Lat; left wrist XR; subsequent exam; detector: Siemens; 452 by 1050 pixels.

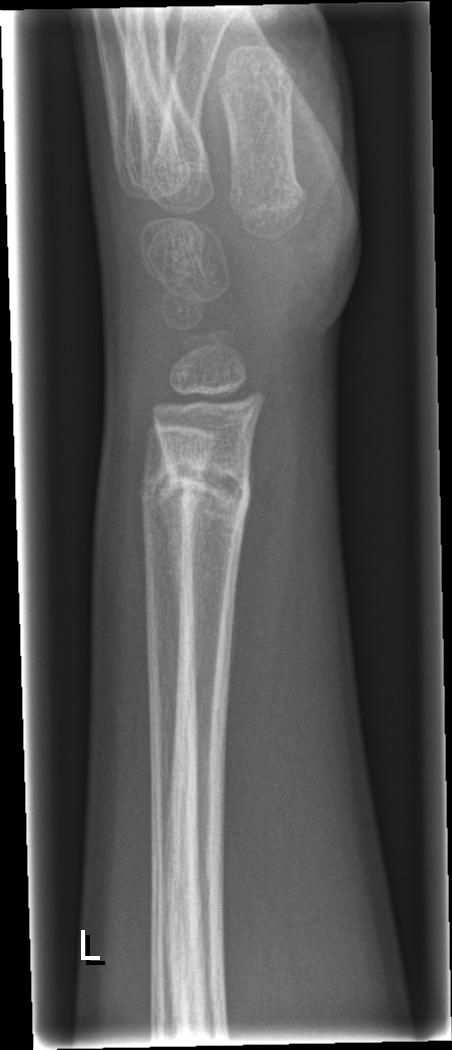 (coordinates are [x1, y1, x2, y2] in image pixels)
Q: Is there osteopenia?
A: Reduced bone mineral density
Q: What is the AO/OTA classification?
A: AO/OTA classification: 23-M/3.1
Q: Any fracture seen?
A: Fracture — bbox(153, 447, 255, 525)
Q: Is there periosteal reaction?
A: One periosteal thickening at bbox(151, 442, 186, 636)